Right pediatric wrist radiograph | posteroanterior view | index exam:

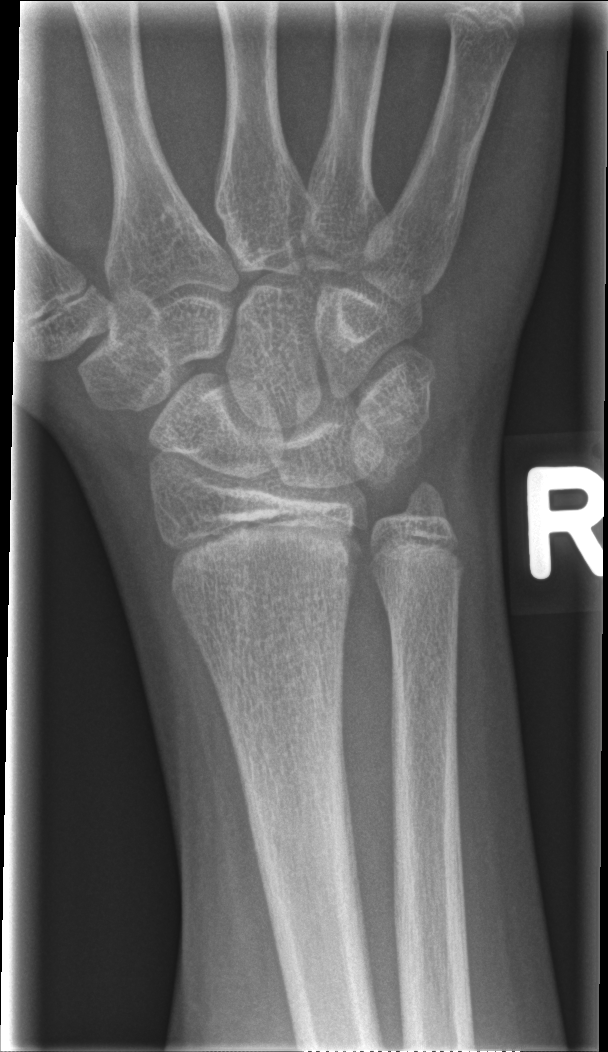

No fracture bounding box.